Lateral projection · Rt wrist plain film · equivocal findings · 498x1150 — 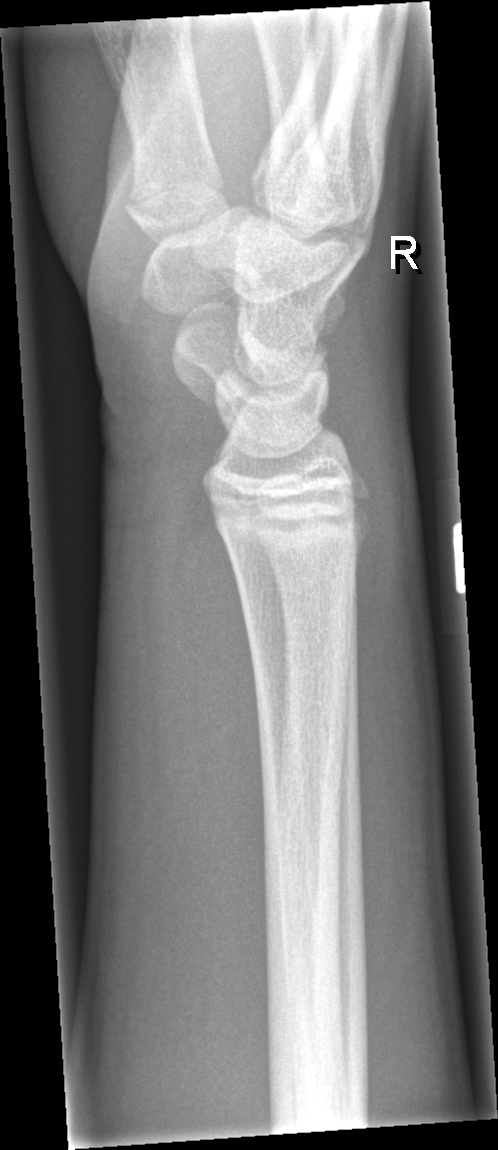
FINDINGS: One fracture at 208,509,377,562. AO/OTA classification: 23r-M/2.1. Pronator sign: 173,477,269,946.